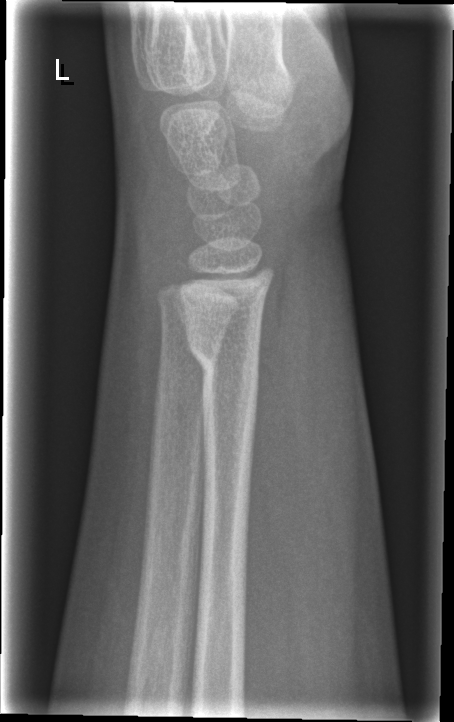

Lateral projection · Lt pediatric wrist radiograph · index exam.
Fracture = (left=182, top=321, right=264, bottom=395)